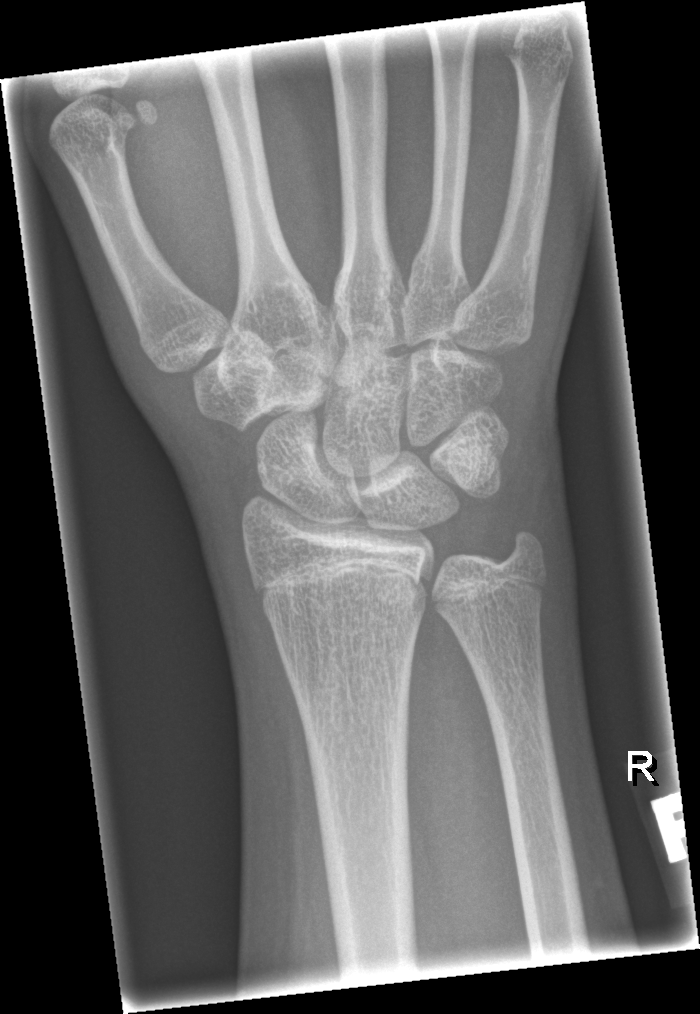

PA projection; Rt wrist plain film; girl, 14.2 yo; acquired on Siemens; 700 x 1014 px —
No fracture annotation.